L pediatric wrist radiograph, lat view —

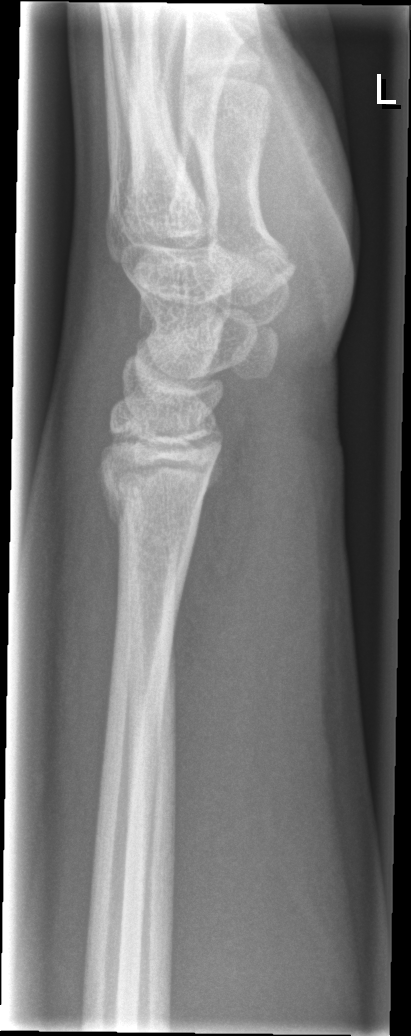
(boxes as x1,y1,x2,y2 (top-left / bottom-right, pixel units))
Q: Fracture present?
A: Fracture — [x1=94, y1=462, x2=212, y2=556]
Q: Pronator fat-pad sign?
A: One pronator sign at [x1=170, y1=410, x2=255, y2=713]
Q: What is the AO/OTA classification?
A: AO code 23r-M/3.1